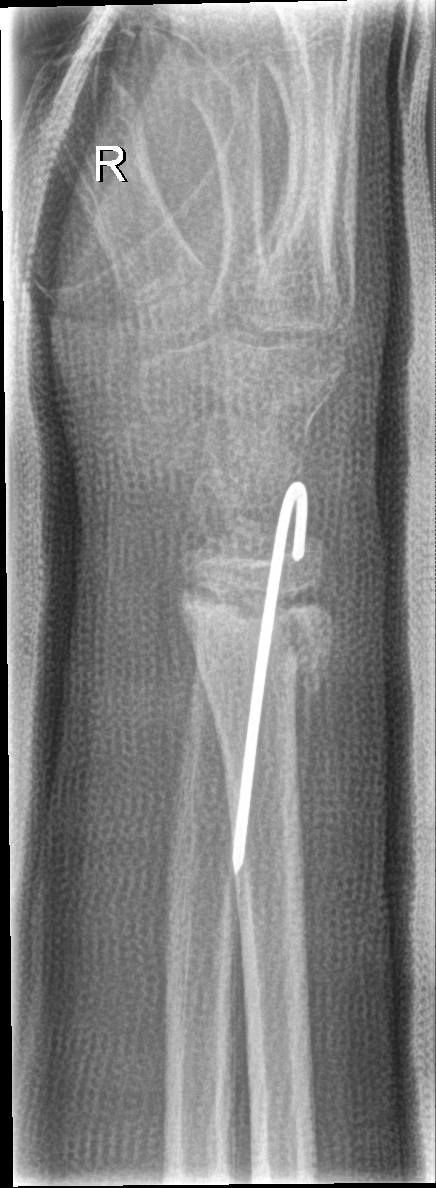 Lateral view; right wrist XR; follow-up; 62.8 mm image width; 436 by 1188 pixels —
Pixel coordinates, top-left origin, xyxy. Fx: (169, 563, 344, 708). Hardware: (228, 477, 310, 877).